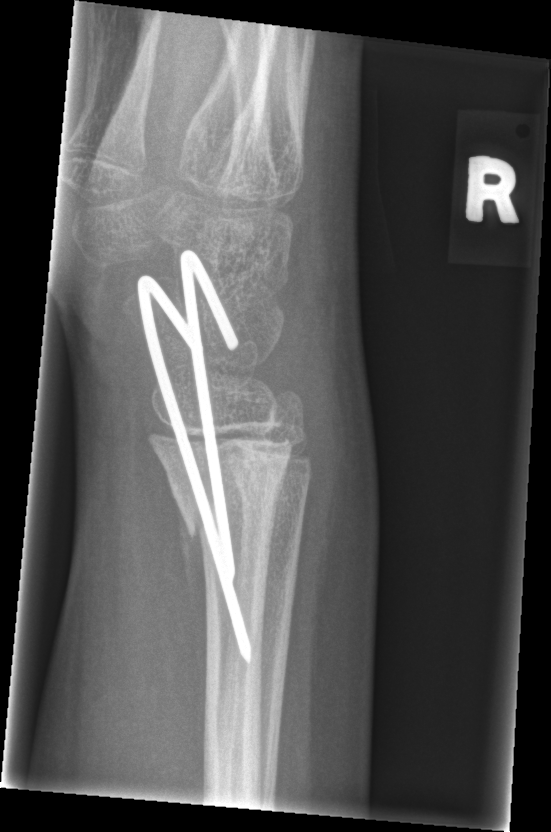 Lateral view | Rt plain radiograph of the wrist | 10.3-year-old male:
• Bounding boxes in image-pixel xyxy.
• Metal: (134, 247, 254, 669).
• AO code 23r-M/3.1; 23u-M/2.1.
• One bone fracture at (169, 472, 294, 547).
• Periosteal reaction — (175, 495, 208, 685).